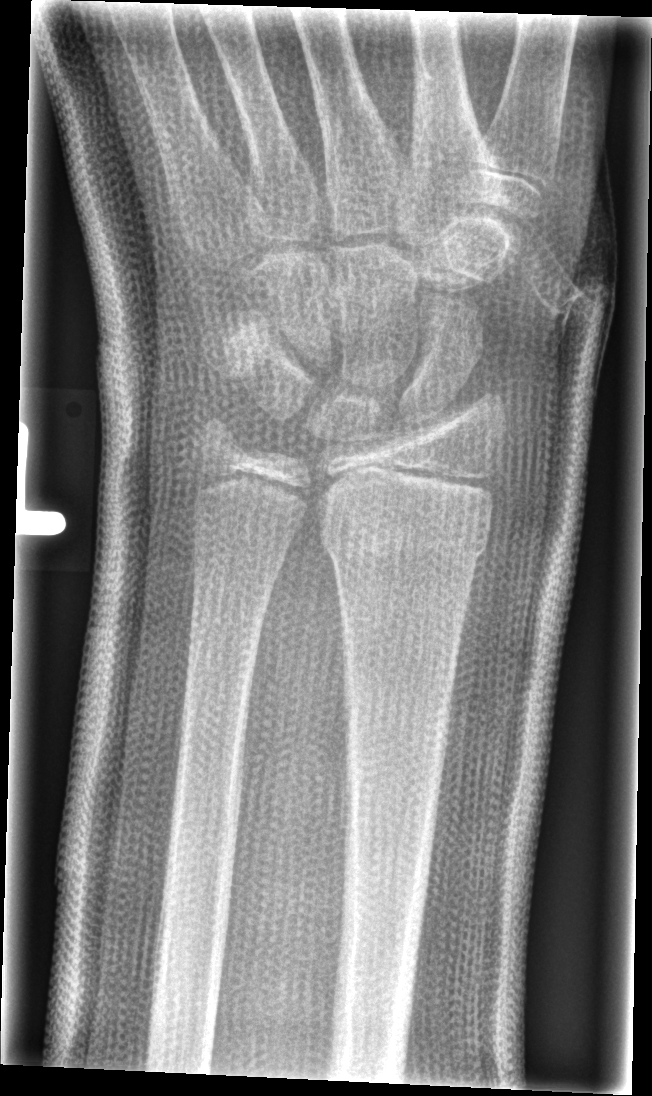

PA view, left plain radiograph of the wrist, cast present —
{
  "fracture": "1 @ <318,499>-<492,571>"
}